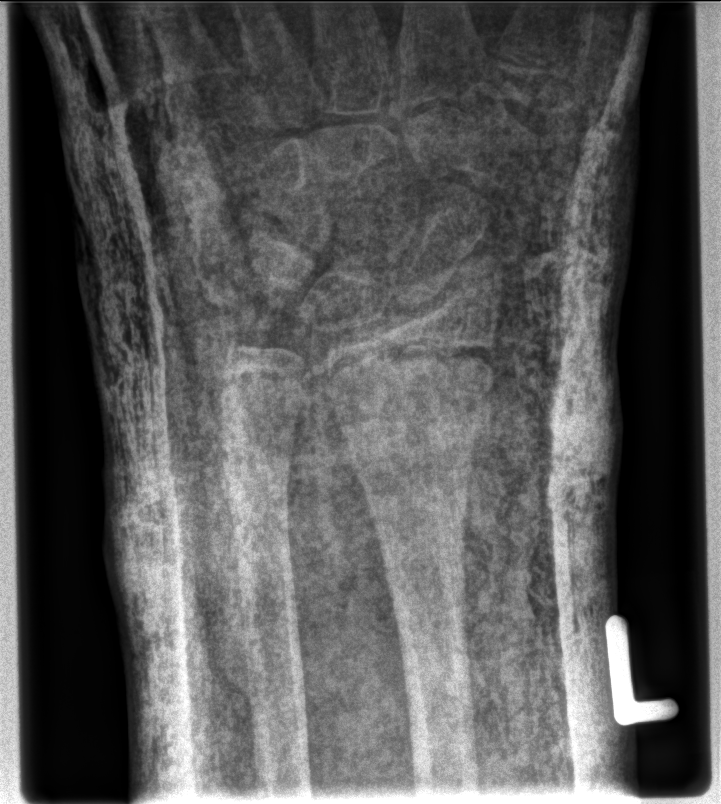

AP projection, left wrist plain film, age 11.7 y, girl, cast in situ, acquired on Siemens —
  ao: 23r-M/3.1
  fracture: present but not clearly seen in this view